Lateral view · left wrist X-ray · Siemens
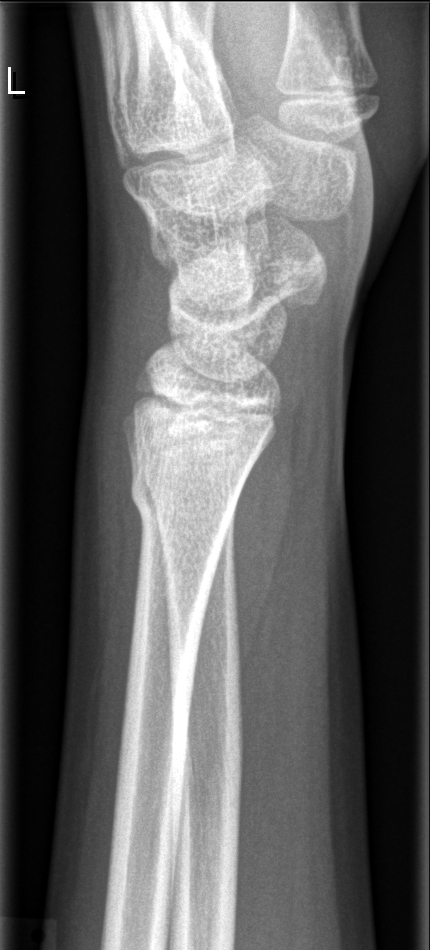
- Fx: [127, 459, 245, 532].
- AO/OTA classification: 23r-M/2.1.